PA; right wrist XR; 554 x 1360 px:
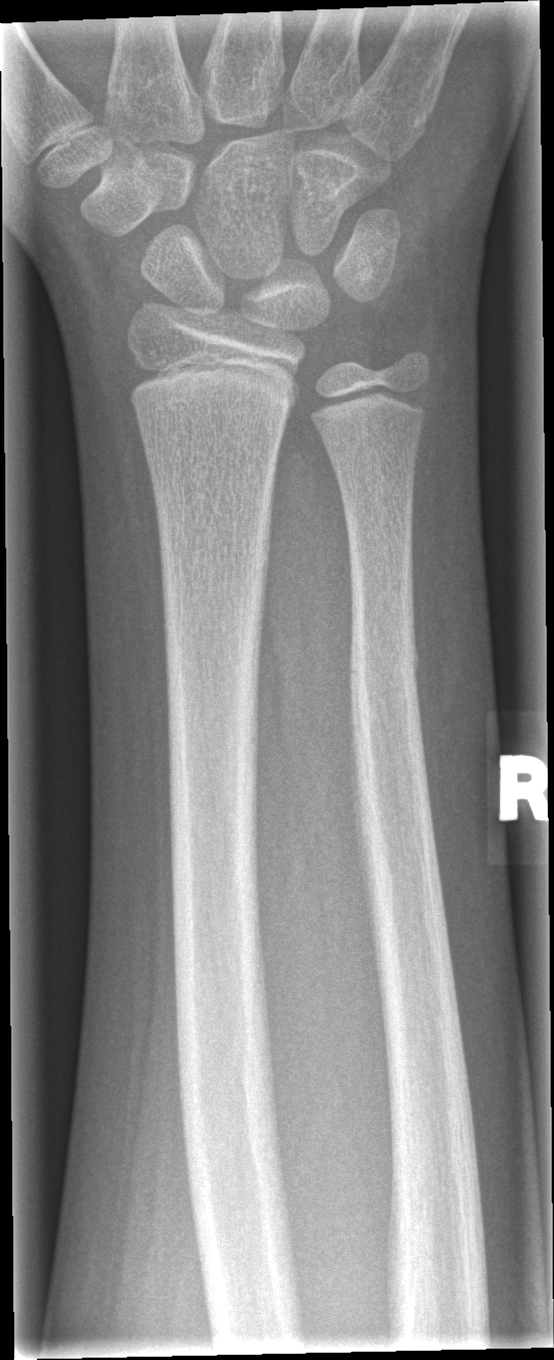
Bone fracture: 1 @ [341, 631, 427, 782]